Right wrist X-ray, AP projection, index exam, Siemens.
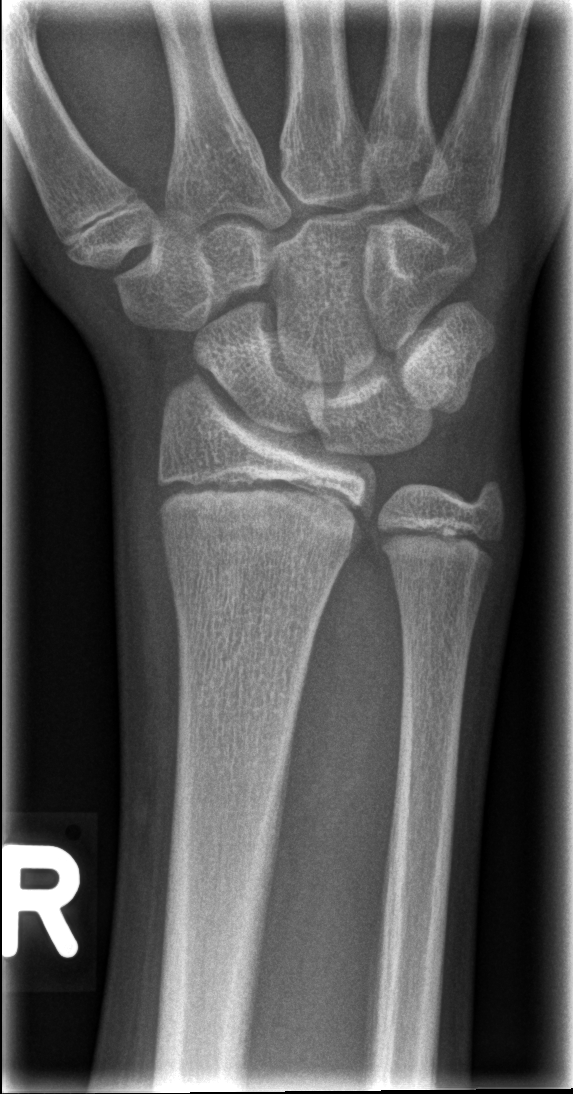
* Fx: present but not clearly seen in this view.
* Fracture classified AO/OTA 23r-E/2.1.